L pediatric wrist radiograph, AP view. 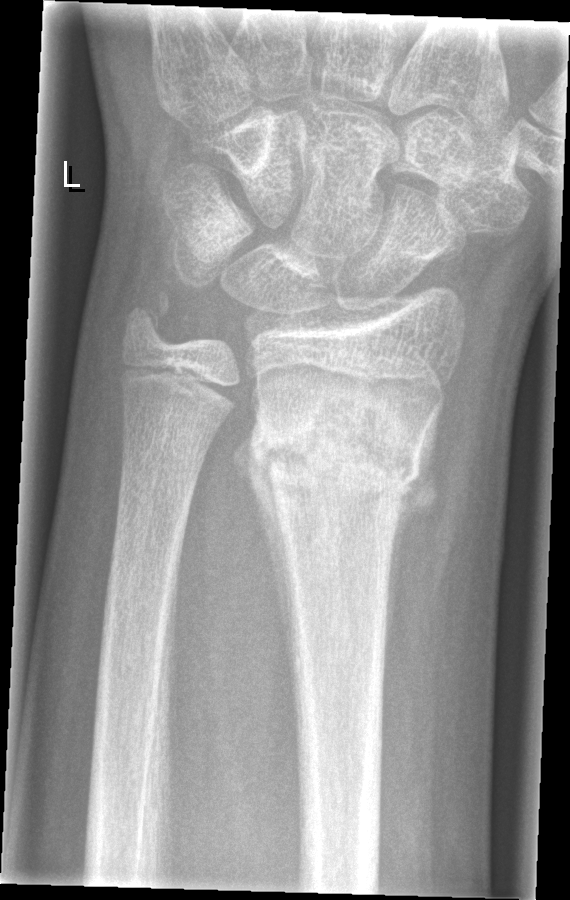
Q: Fracture present?
A: Fracture identified at (228, 393, 435, 522) (118, 285, 191, 349)
Q: AO code?
A: Fracture classified AO/OTA 23r-M/3.1; 23u-E/7
Q: Any periosteal thickening?
A: Periosteal thickening — (229, 392, 297, 707) (383, 403, 442, 654)